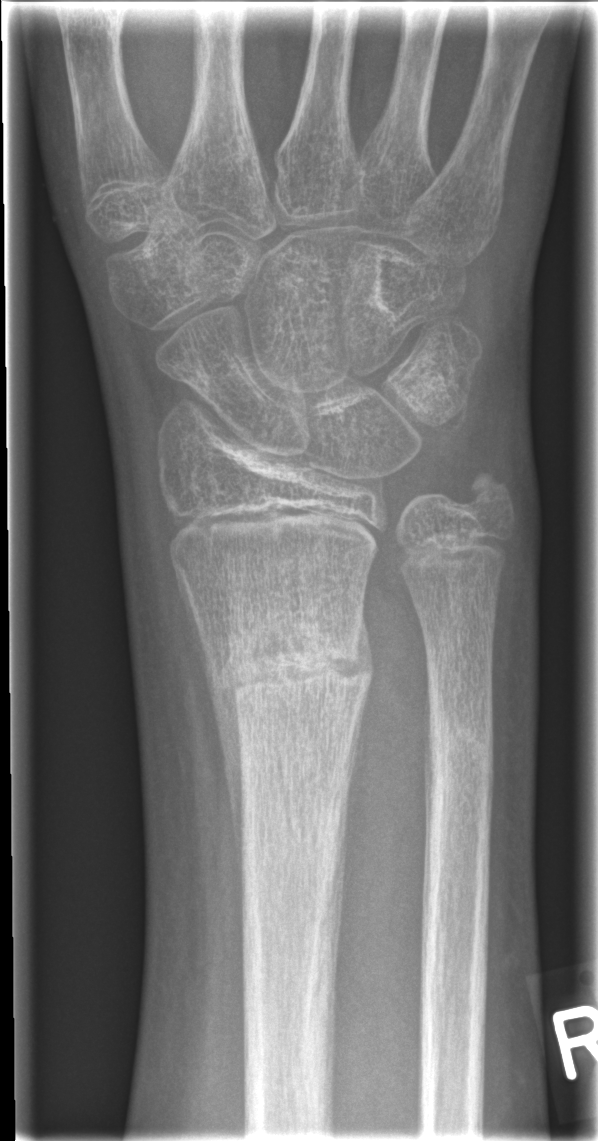

Frontal, right plain radiograph of the wrist, boy, 15.5 yo, detector: Siemens:
Three fractures at (206, 619, 373, 725) (423, 704, 496, 768) (459, 460, 518, 522).
Osteopenic.
AO/OTA classification: 23r-M/3.1; 23u-M/2.1; 23u-E/7.
Periosteal thickening — (202, 650, 244, 896) (362, 623, 370, 689).